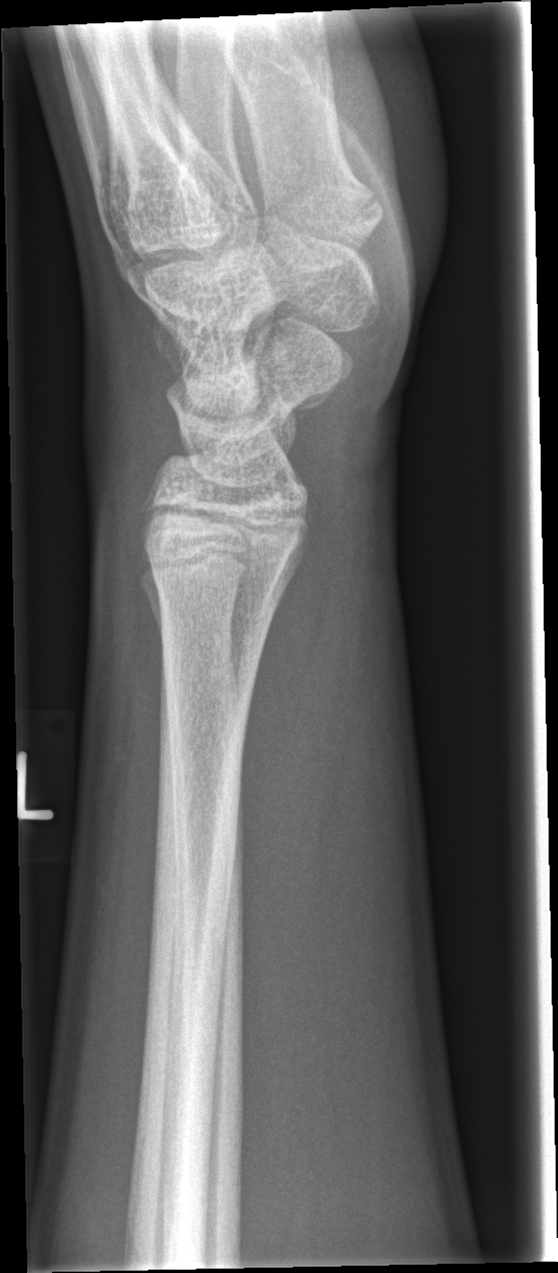

Lateral view · left wrist XR · 13.8y M · acquired on Siemens
- Pixel coordinates, top-left origin, xyxy.
- AO/OTA classification: 23r-M/2.1.
- Fracture: (left=145, top=547, right=299, bottom=627).